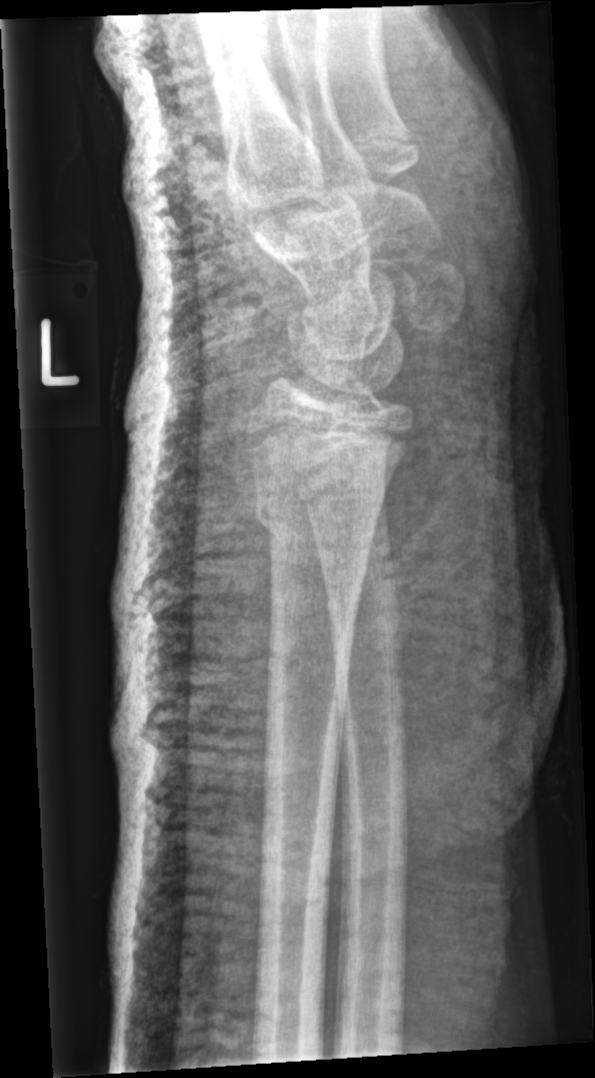
Lt plain radiograph of the wrist | lateral | cast in situ:
- Fracture classified AO/OTA 23r-M/2.1.
- Fx identified at <242,457>-<391,540>.